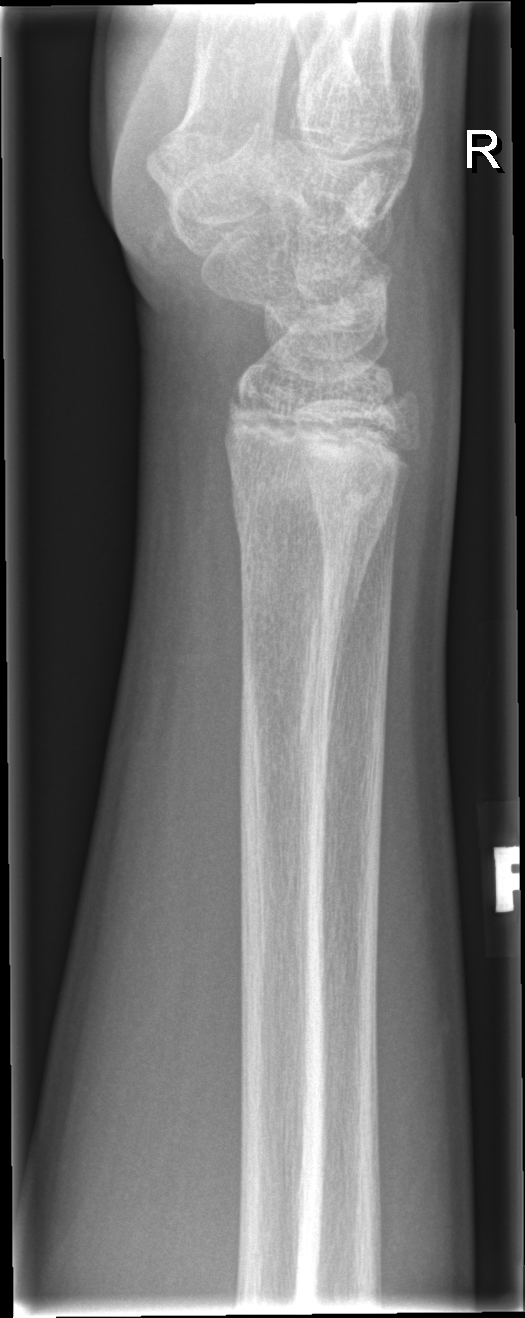 Rt wrist radiograph; lat view; boy, 13.4 yo.
Pixel coordinates, top-left origin, xyxy. Periosteal thickening identified at 320 466 399 755. Bone fracture — 221 423 405 544. Decreased bone density (osteopenia).